Right wrist X-ray; frontal:
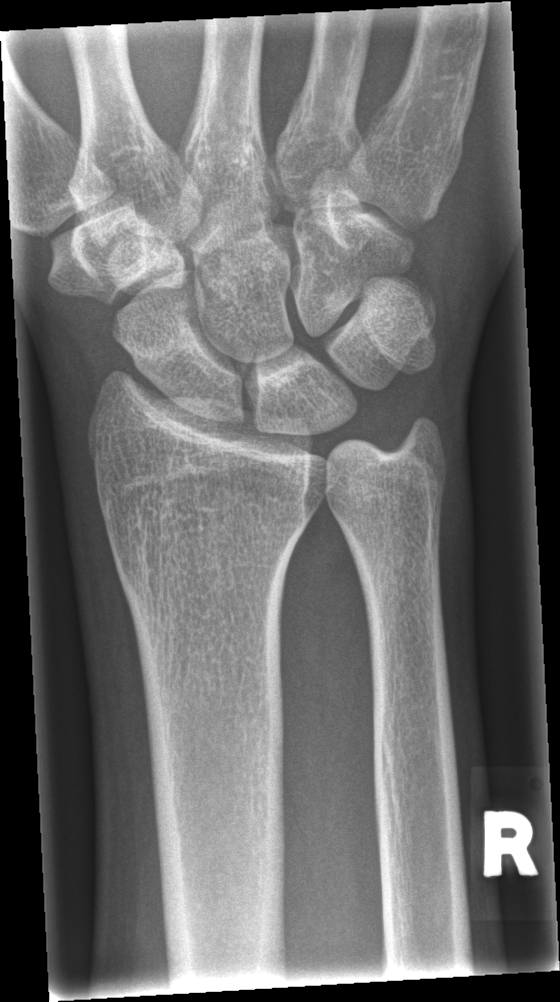 * No fracture labeled.